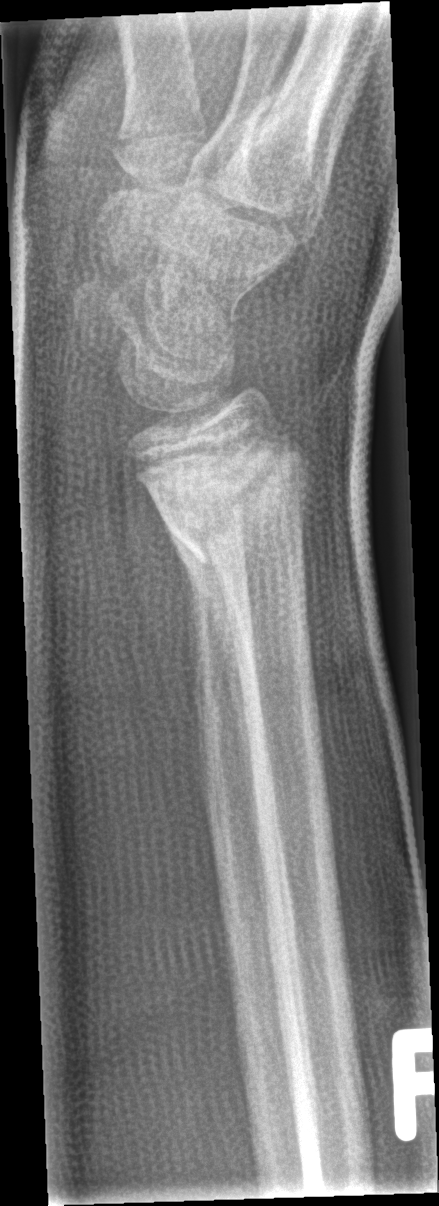
Lat view | right pediatric wrist radiograph | pediatric patient (male, age 12.7) | 63.2 mm image width —
• Pixel coordinates, top-left origin, xyxy.
• AO code 23r-M/3.1; 23u-E/1.
• Fracture identified at [146, 464, 310, 582].